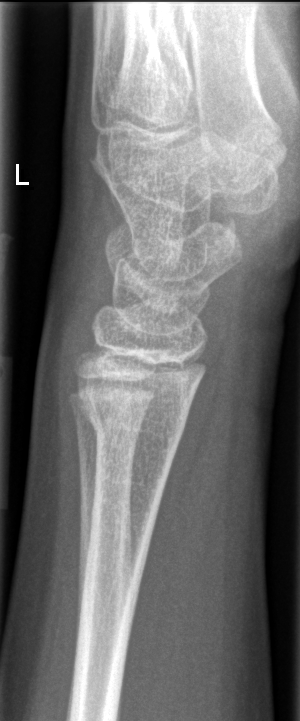

Lat, L wrist X-ray, female, 11.4 yo, index exam:
Coordinates are [x1, y1, x2, y2] in image pixels.
Fx: 74,378,189,459.